Lat view; Lt wrist plain film.

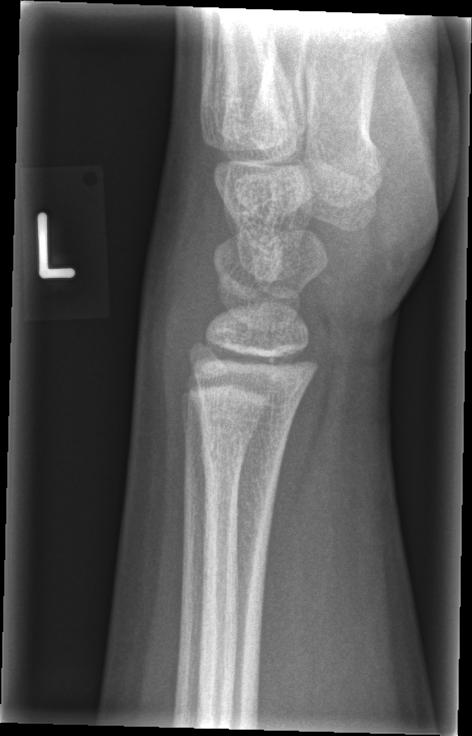

* AO code 23r-M/2.1.
* Fracture — [195, 423, 292, 478].